Frontal view · L wrist plain film · female, 10.9 yo · detector: Siemens —
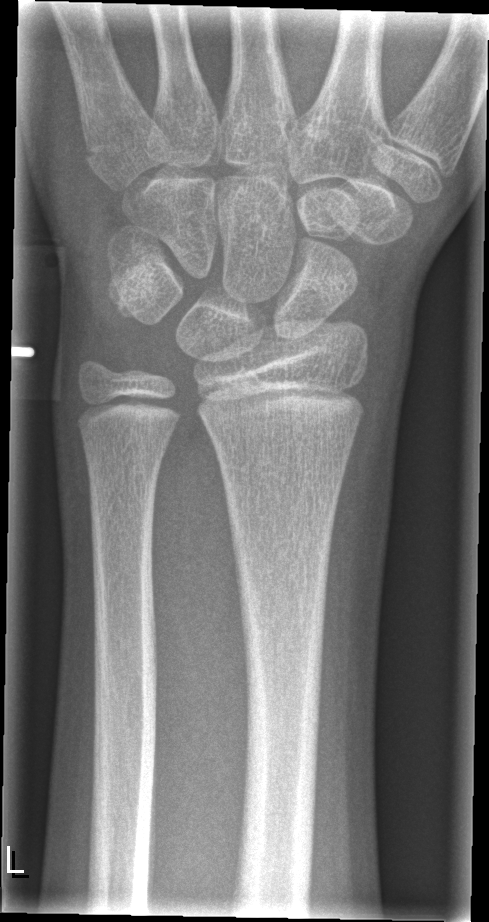
Bone fracture = none labeled